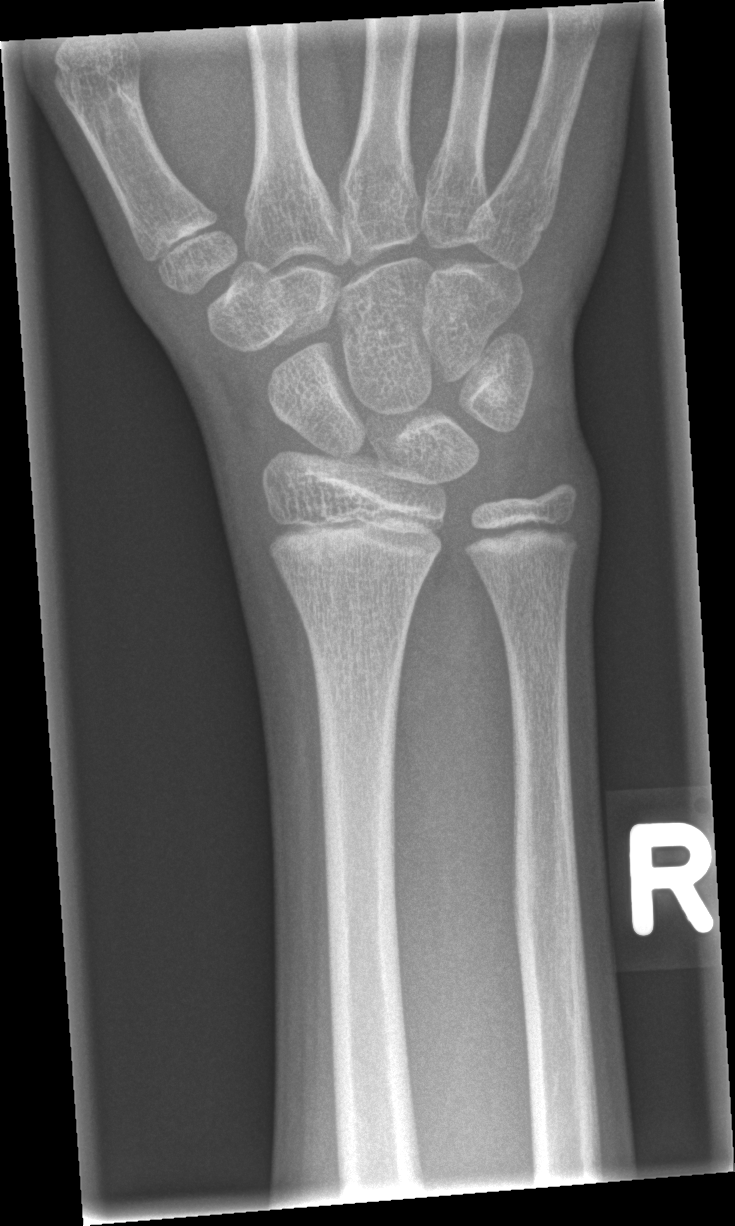

PA; R wrist plain film; pediatric patient (male, age 11.5); 735 by 1226 pixels —
• Fx: none.